Lateral view · left wrist X-ray · male, 14.8 yo · imaged through cast · 80.9 mm image width: 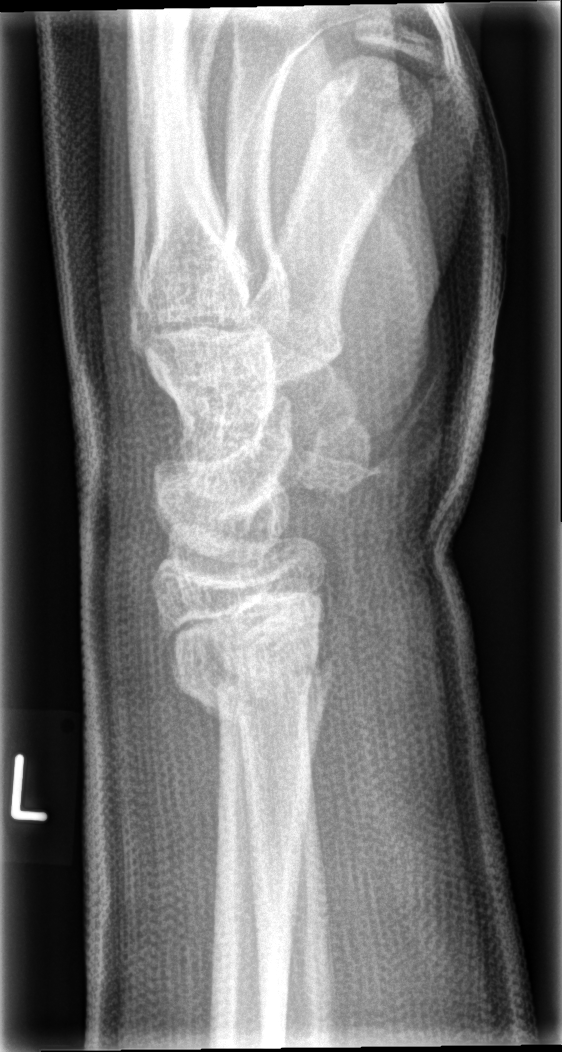

AO code 23r-M/3.1; 23u-E/7. Bone fracture identified at [x1=166, y1=640, x2=345, y2=733].